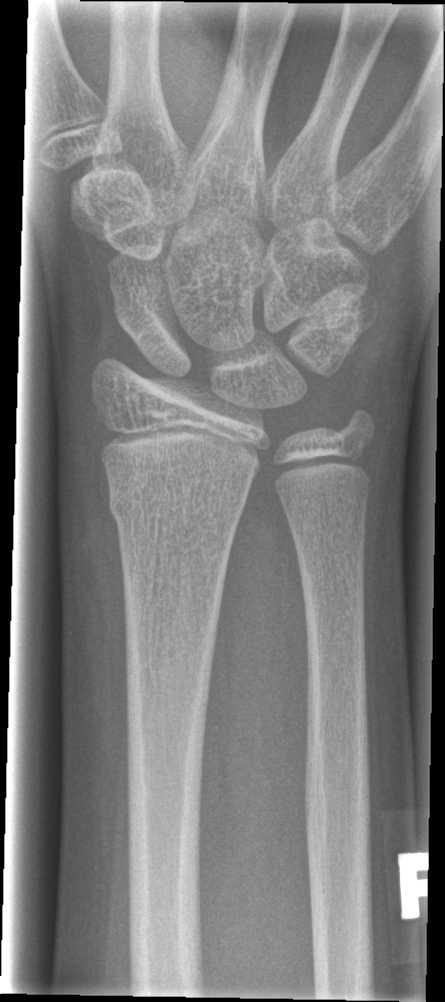
Right wrist X-ray | frontal | 13y M | detector: Siemens.
AO code: 23r-M/2.1
Fx: (left=105, top=472, right=250, bottom=530)